Frontal, left wrist X-ray, follow-up study. 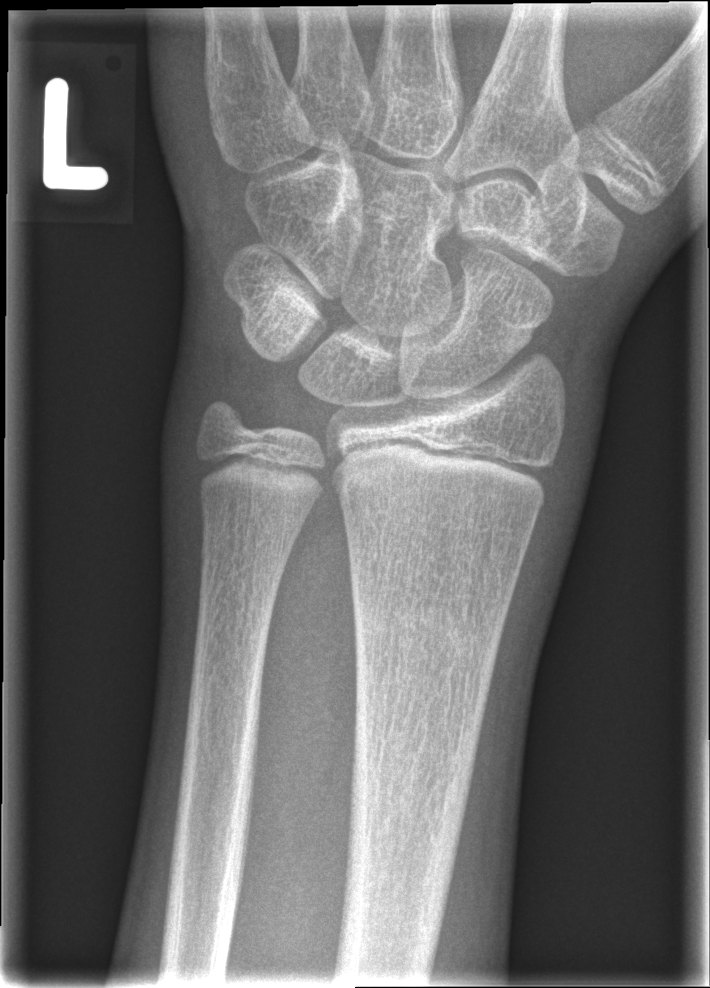
Bone fracture = 1 @ [x1=349, y1=592, x2=509, y2=673]